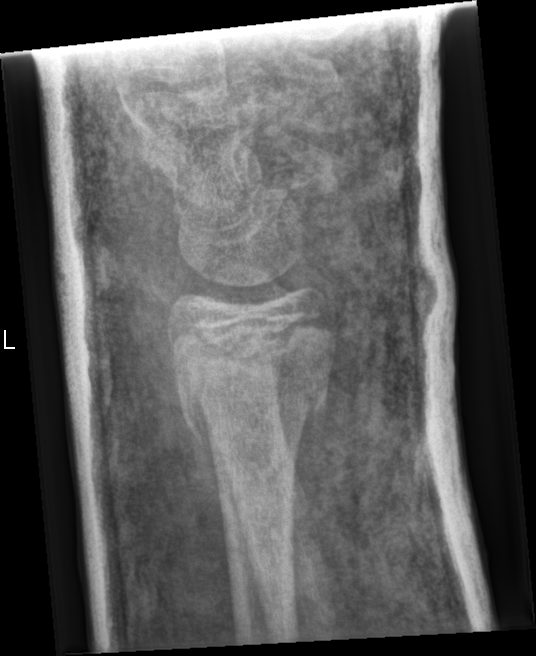

Lt wrist XR, lat view, pediatric patient (boy, age 14.6), in cast, detector: Siemens, image width 77.2 mm
FINDINGS: (boxes as x1,y1,x2,y2 (top-left / bottom-right, pixel units)) Fracture classified AO/OTA 23r-E/2.1; 23u-E/7. Bone fracture: (left=163, top=315, right=338, bottom=449).